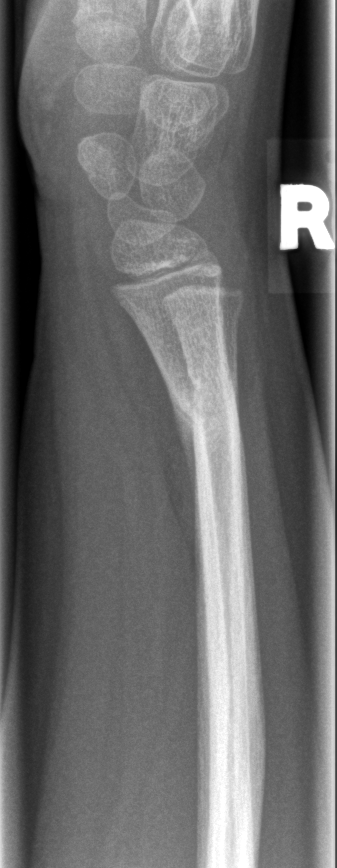 Right wrist pediatric wrist radiograph · lat projection · follow-up —
Q: Locate any periosteal reaction.
A: Periosteal reaction identified at (left=172, top=403, right=198, bottom=501)
Q: Locate any fractures.
A: Fracture identified at (left=169, top=373, right=242, bottom=448)
Q: What is the AO/OTA classification?
A: AO/OTA classification: 23-M/2.1